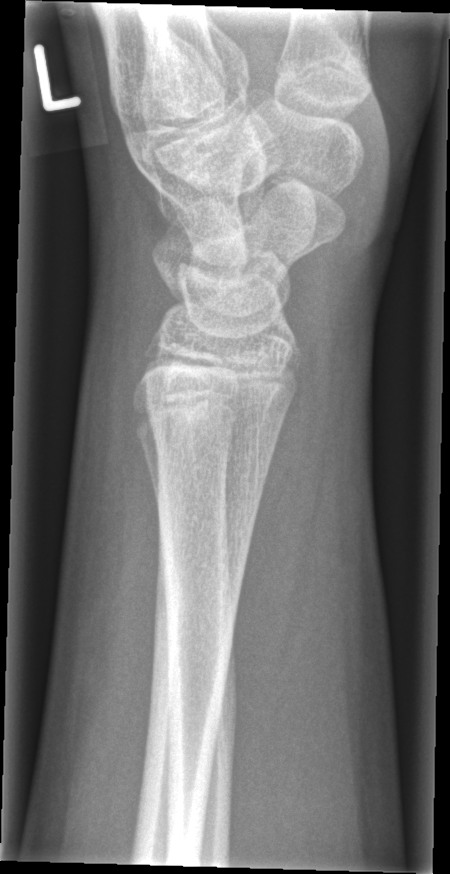 Left wrist XR, lateral, Siemens, 450 x 874 px —
Q: Is there a fracture?
A: Fracture: none labeled